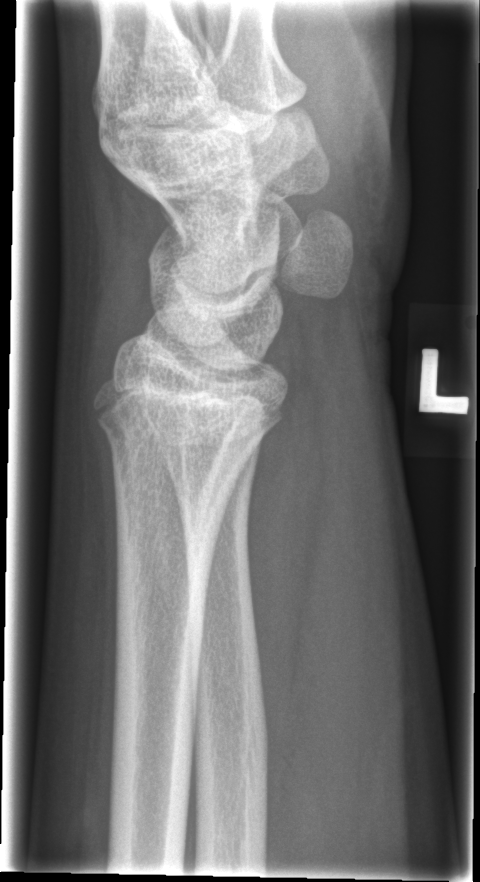

Lat view; left plain radiograph of the wrist; pediatric patient (girl, age 16.1); presentation radiograph; image size 480x882:
Bounding boxes in image-pixel xyxy. One fracture at <92,406>-<272,464>. Fracture classified AO/OTA 23r-M/2.1.